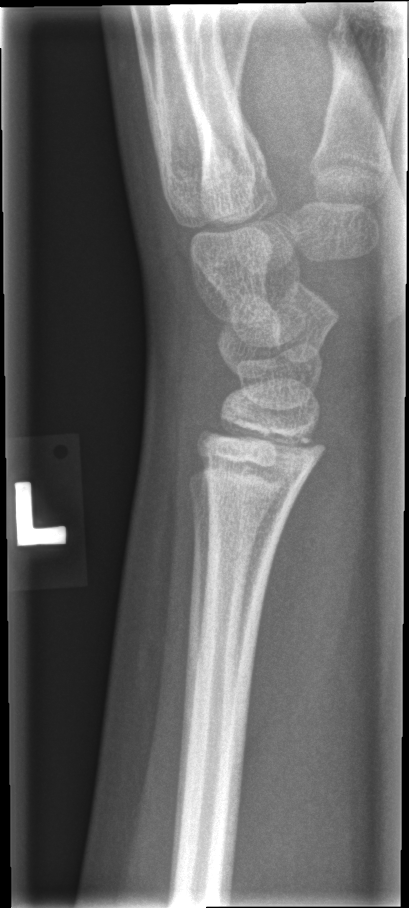 L wrist XR; lateral projection.
Findings: Fx: none.